Lateral projection, right wrist radiograph, initial study —

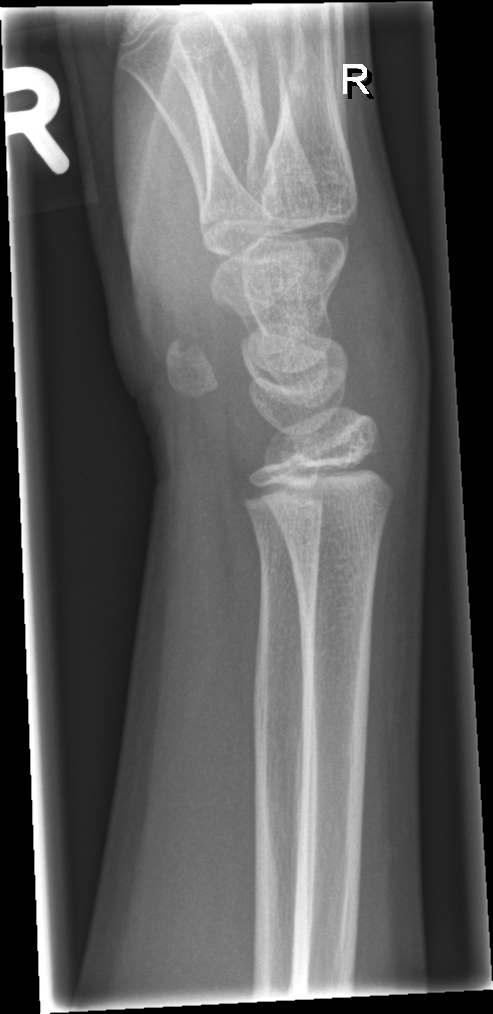 • No fracture annotation.